AP, left wrist X-ray, 13.1-year-old male, cast in situ: 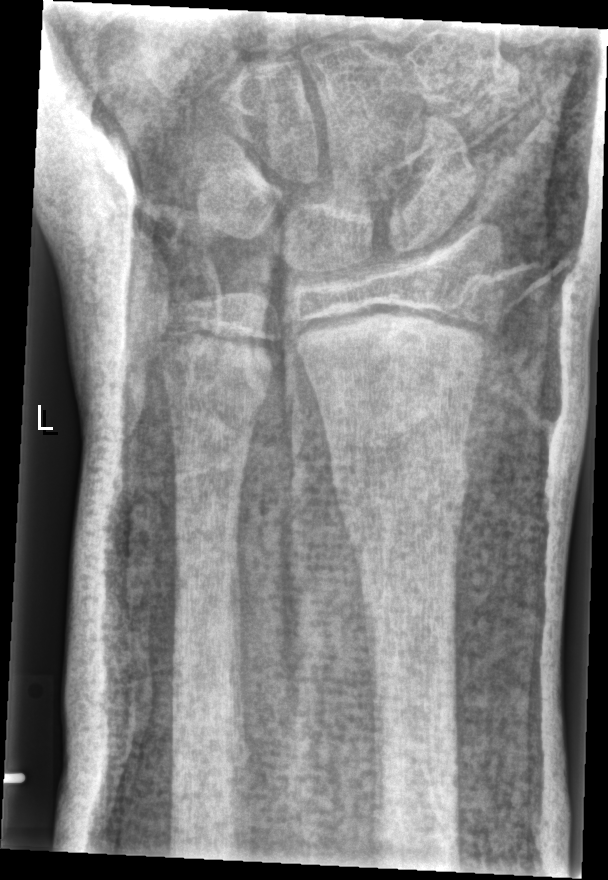
Pixel coordinates, top-left origin, xyxy. Bone fracture identified at 329 430 473 553
  172 513 247 584.